Right wrist radiograph · lateral · 10.7y F · initial study · equivocal findings.

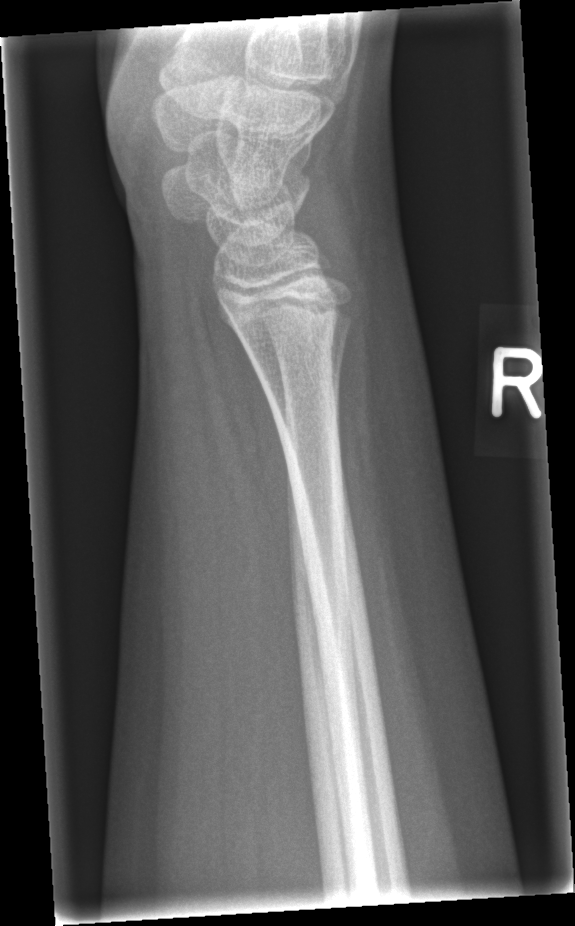

fracture = none labeled